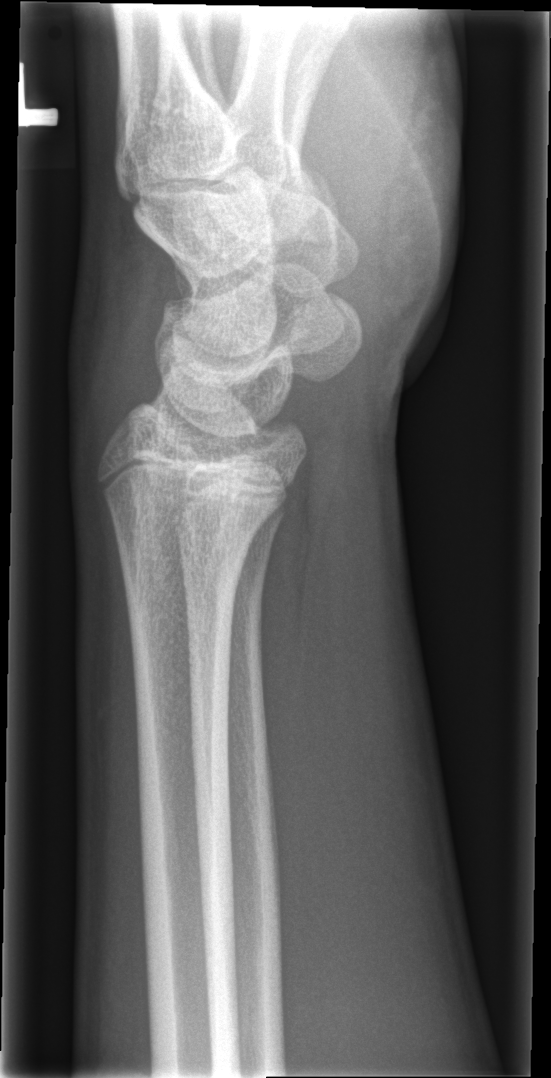
L pediatric wrist radiograph | lat projection | 15.8-year-old male | 79.3 mm image width.
No fracture labeled.